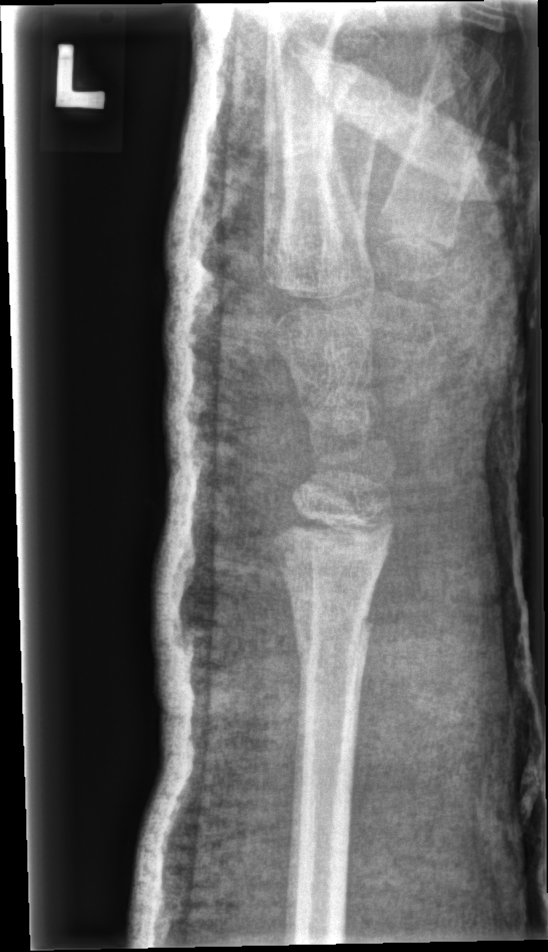 Lat, L pediatric wrist radiograph, pediatric patient (boy, age 8), subsequent exam —
bone fracture = 1 @ [293, 606, 375, 664]